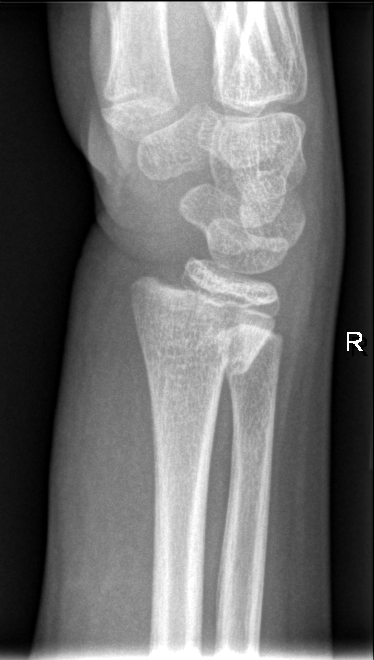 Lat projection · right wrist radiograph · 7.5-year-old girl · index exam.
• Fx — 126,271,279,380.